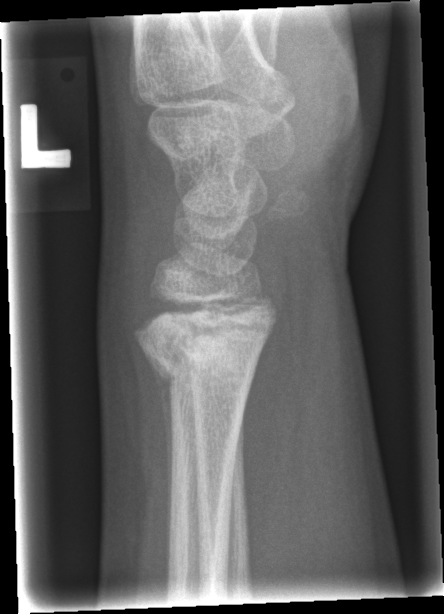 Lat | left plain radiograph of the wrist | 63.9 mm image width | 444 by 614 pixels —
• One Fx at 139,332,262,407.
• Periosteal new bone: 142,347,176,565.
• AO code 23r-M/3.1; 23u-E/7.